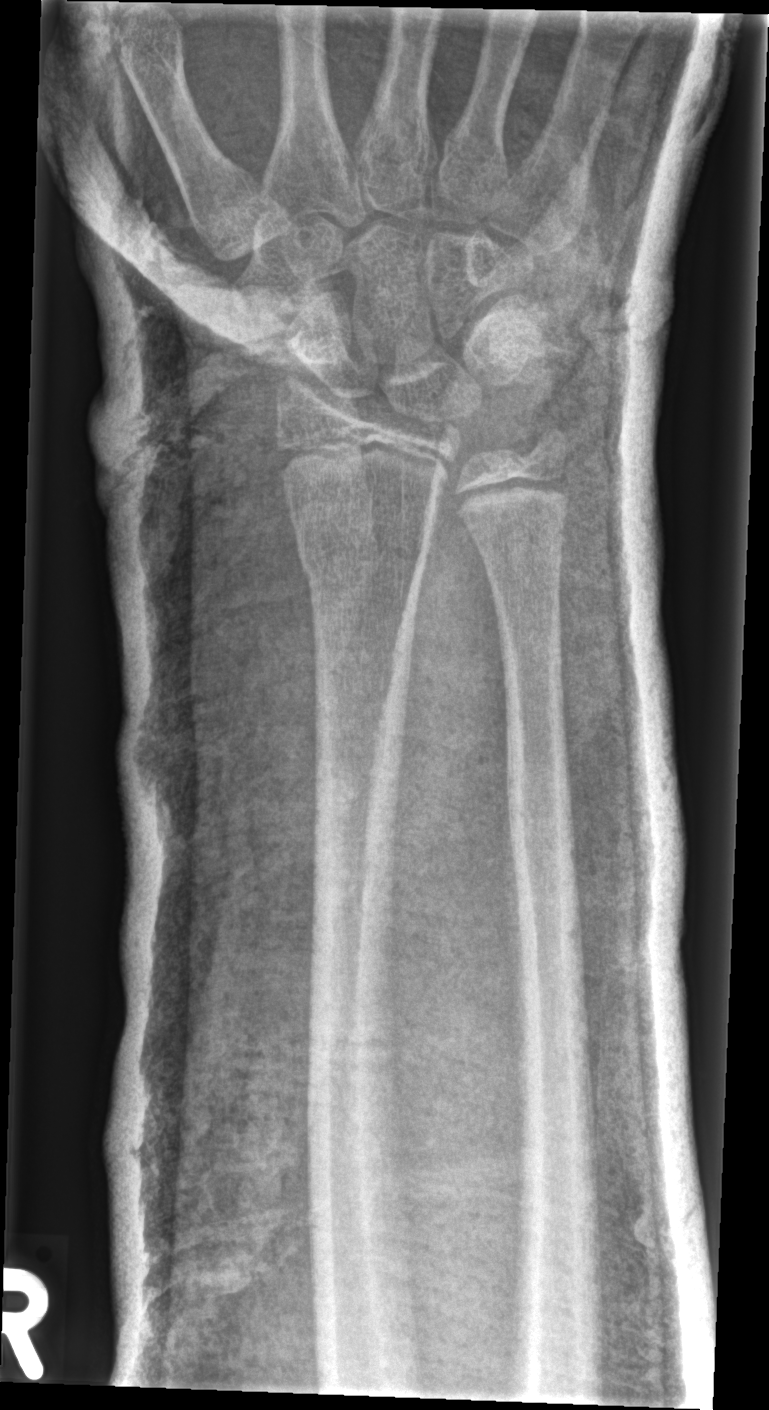

R wrist radiograph · AP · cast in situ · image width 110.7 mm —
FINDINGS — (pixel coordinates, top-left origin, xyxy) One bone fracture at 290 503 442 602. AO code 23r-M/3.1; 23u-E/7.